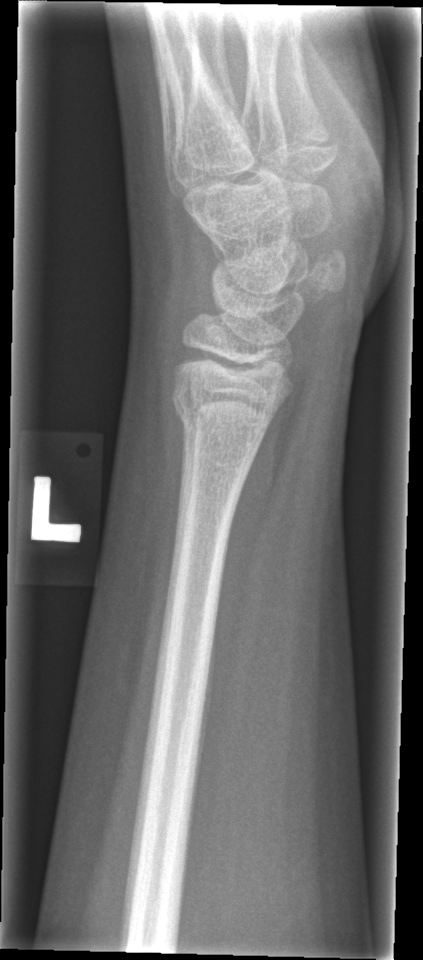

Lateral projection · left wrist X-ray · image width 60.9 mm —
Pixel coordinates, top-left origin, xyxy.
Fracture classified AO/OTA 23r-M/2.1.
One Fx at 169 380 280 434.